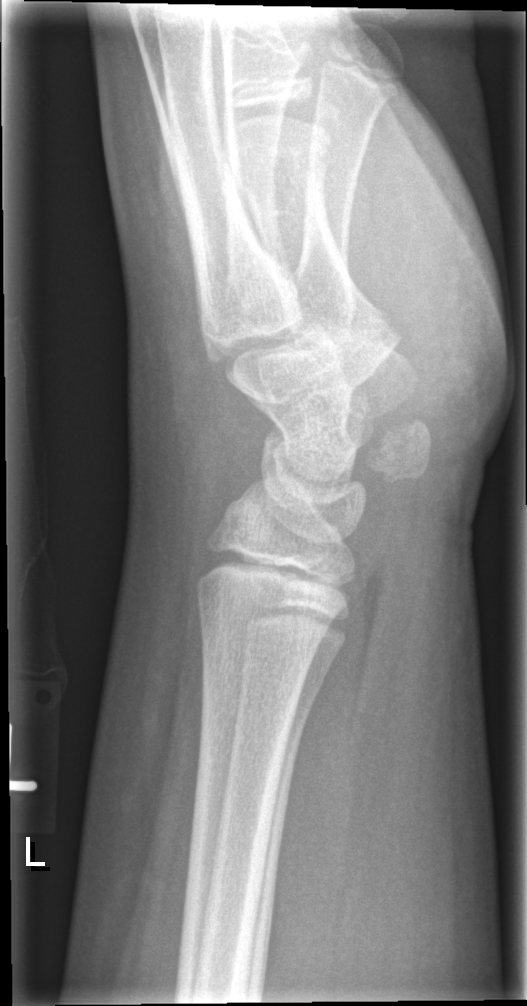
Lt wrist X-ray | lateral projection:
Fracture: none labeled.